Right wrist plain radiograph of the wrist; PA; male, 15.6 yo
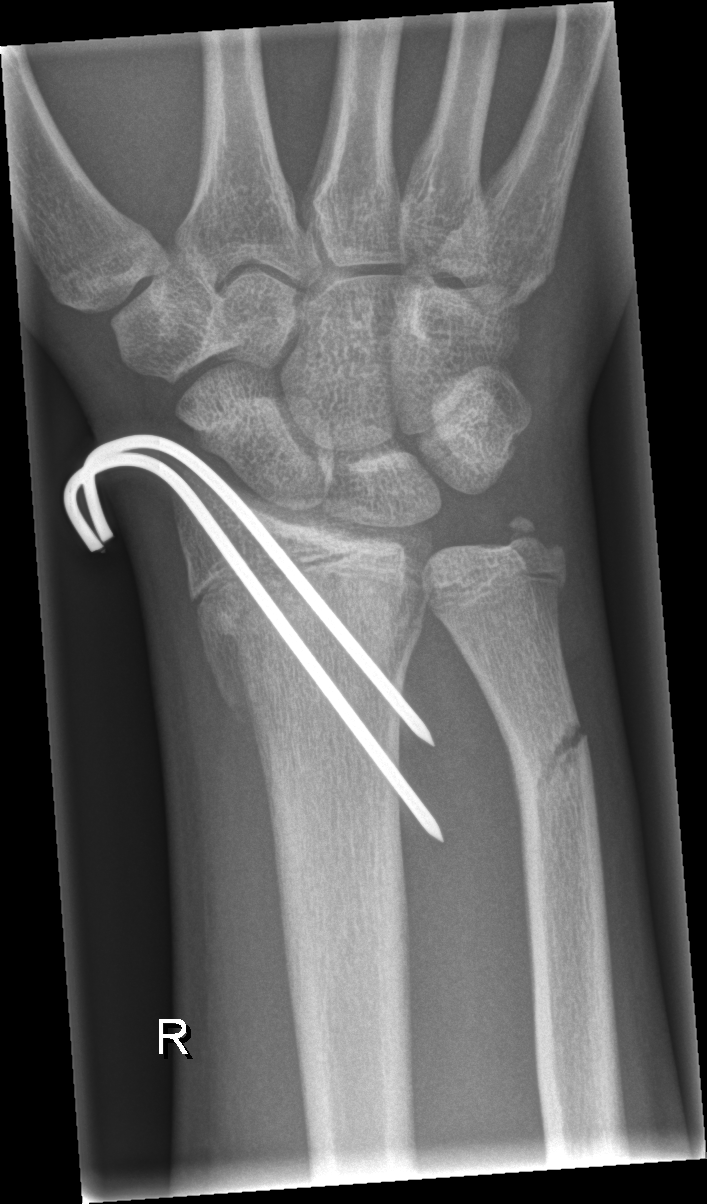

AO/OTA = 23r-M/3.1; 23u-M/2.1; 23u-E/7
Osteopenia = present
Bone fracture = 189 589 423 734 | 503 702 595 808 | 500 503 570 569
Metallic implant = 60 429 447 851